Left wrist XR | lateral | presentation radiograph | image width 87.8 mm. 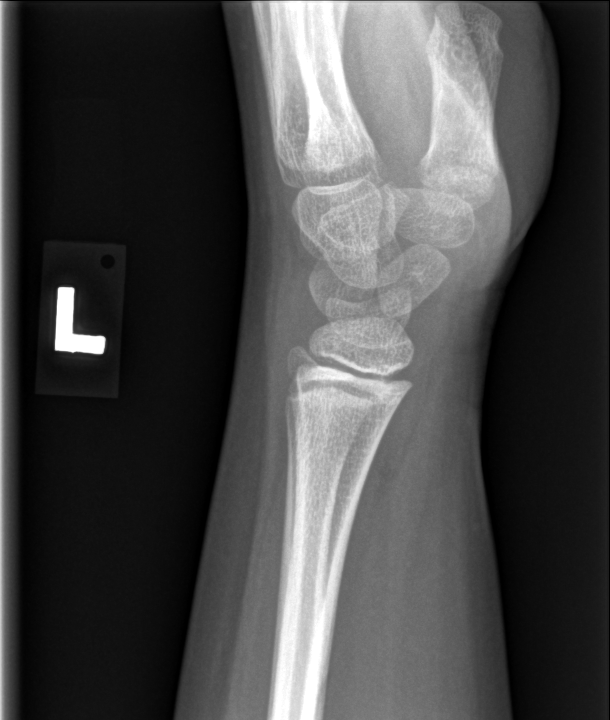
- Fx: none.